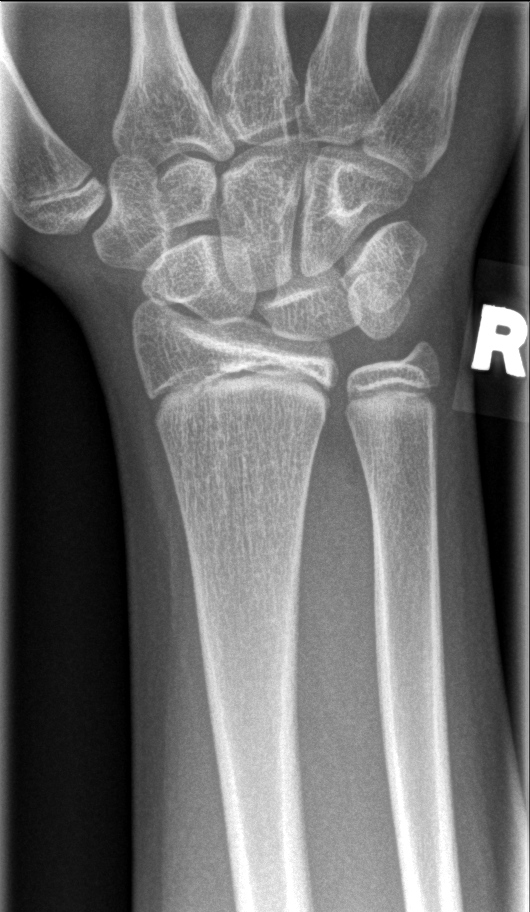

Frontal projection, right wrist radiograph, female, 13.3 yo, index exam, Siemens, 76.3 mm image width:
• No fracture annotation.